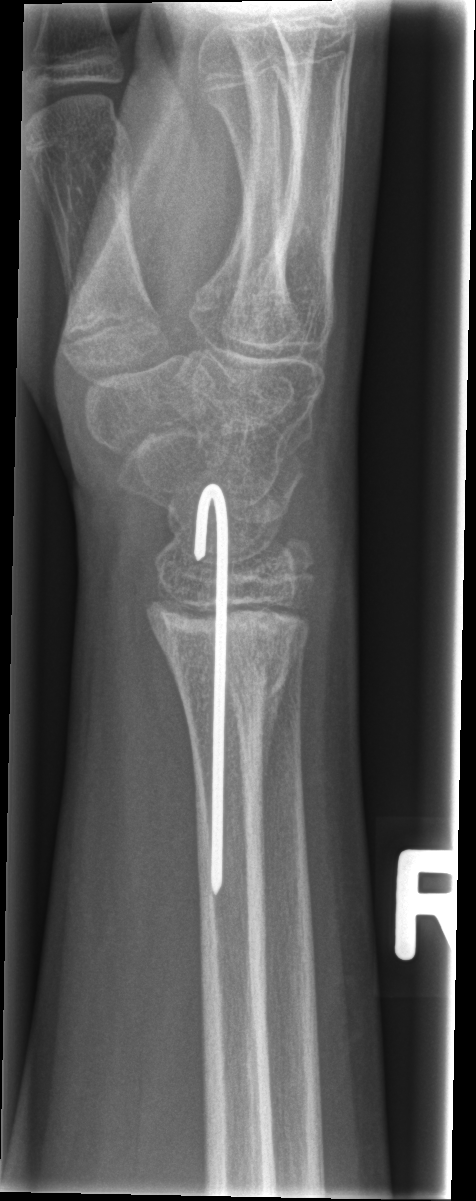
Rt pediatric wrist radiograph · lat view
FINDINGS — Fx — (left=142, top=582, right=314, bottom=705) (left=259, top=534, right=320, bottom=596). Metal identified at (left=192, top=481, right=231, bottom=898). Periosteal new bone: (left=259, top=669, right=290, bottom=790).